Posteroanterior projection | right wrist radiograph | age 5.6 y, boy | image width 79.6 mm: 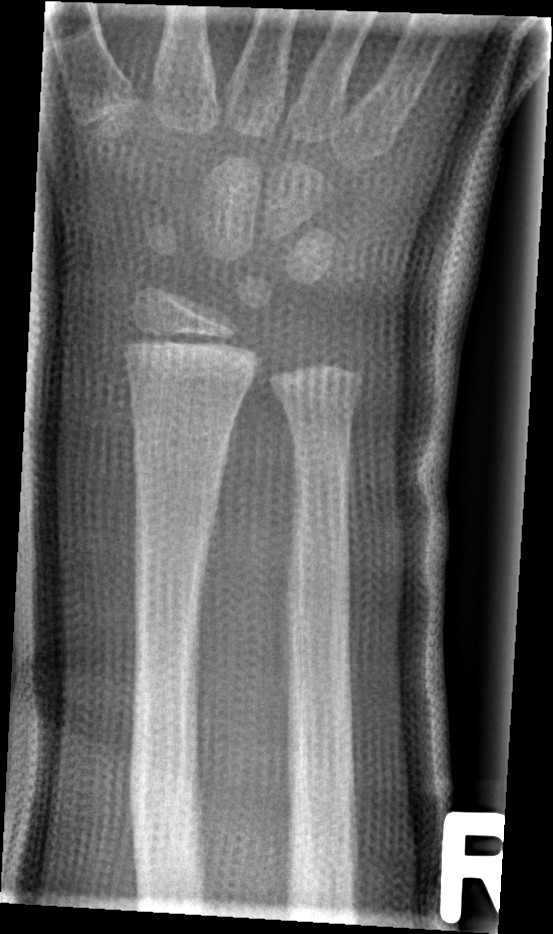

FINDINGS — AO/OTA classification: 23r-M/3.1. One bone fracture at [x1=129, y1=427, x2=232, y2=493].